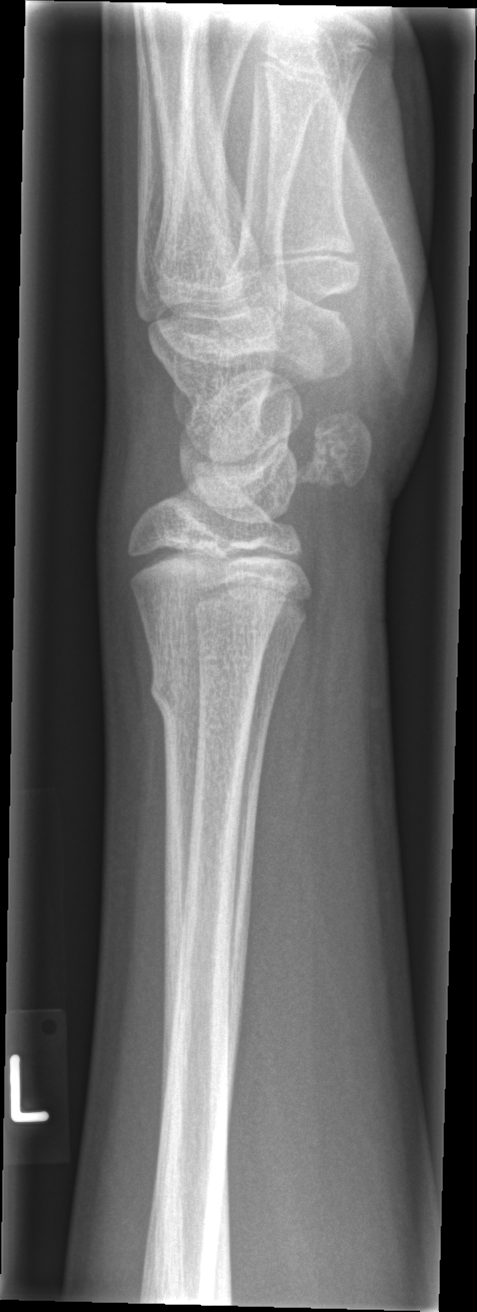

Lat projection, left wrist plain radiograph of the wrist, image size 477x1312.
Bounding boxes in image-pixel xyxy. One bone fracture at 142 663 267 727.